Right wrist plain film, lateral view 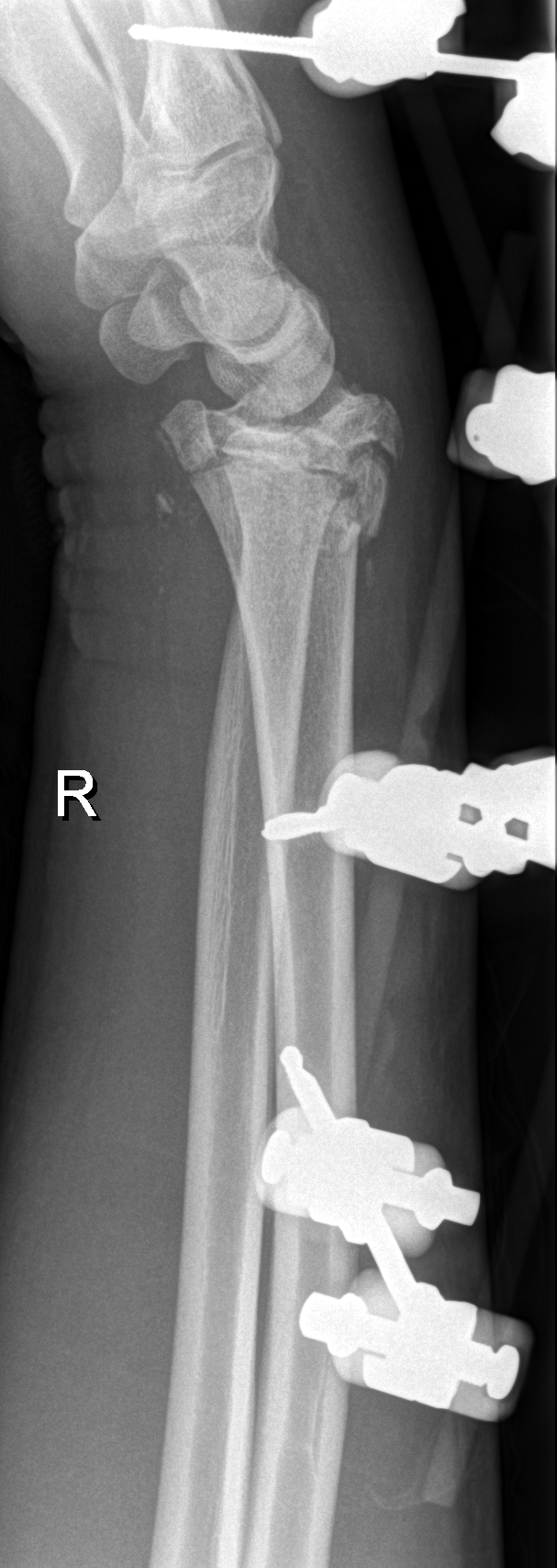
Findings: Fx: (151, 359, 405, 565). Metallic implant identified at (257, 1055, 535, 1419), (122, 0, 556, 167), (265, 756, 554, 886), (471, 363, 556, 482). AO/OTA classification: 23r-E/4.2; 23u-E/7.